Lat, Rt wrist X-ray, age 10 y, male, follow-up study, Siemens.
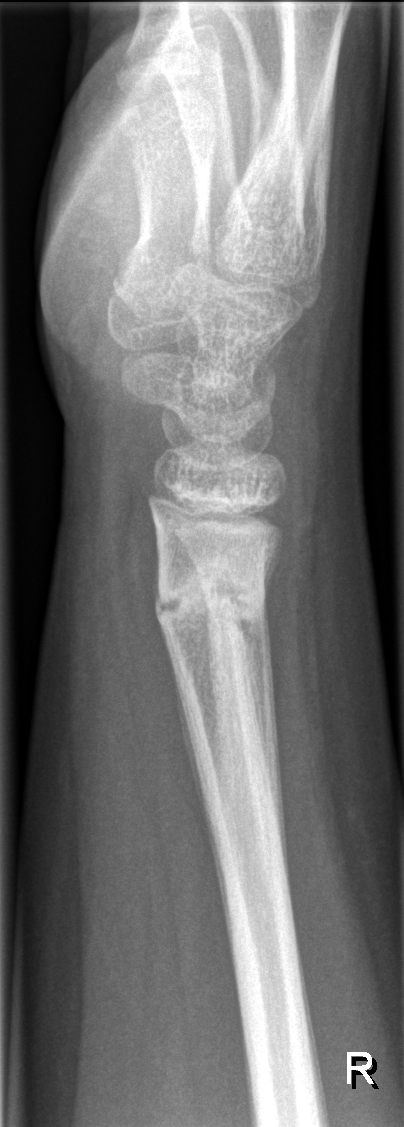
One Fx at [x1=151, y1=552, x2=275, y2=640]. AO/OTA classification: 23r-M/2.1; 23u-E/7.